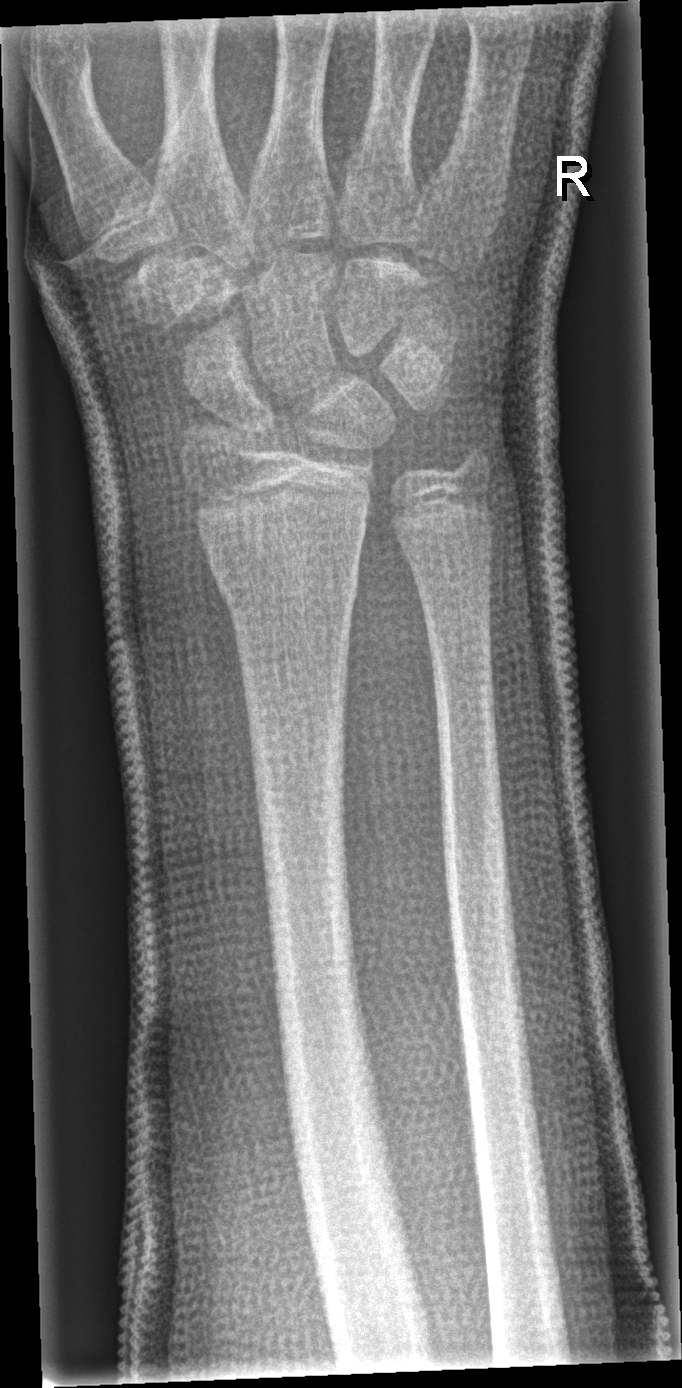
Posteroanterior | Rt pediatric wrist radiograph | cast in situ | acquired on Siemens | image width 98.2 mm | 682 by 1388 pixels —
Bone fracture: 201 539 371 629.
Fracture classified AO/OTA 23r-M/2.1.